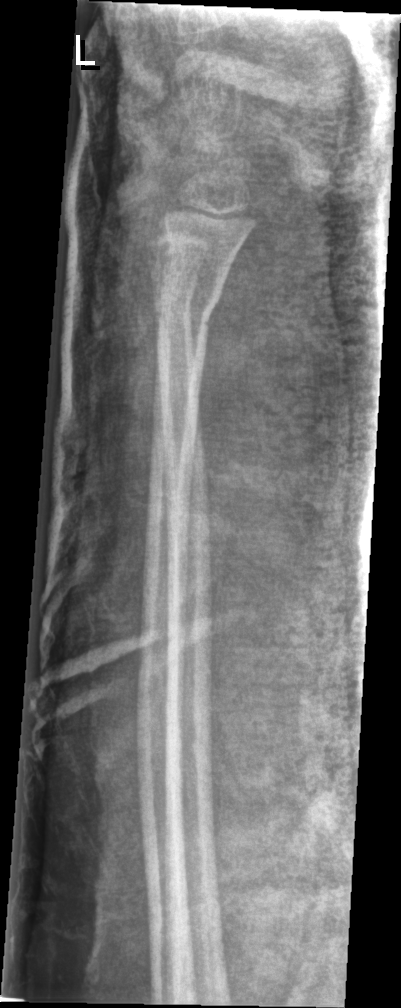 Lateral view | left wrist radiograph | cast present
Fx: bbox(150, 280, 224, 336).